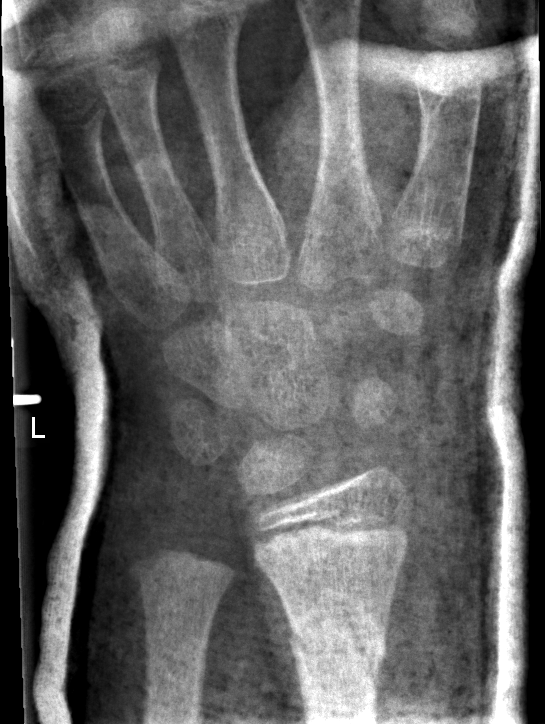 PA, Lt wrist radiograph, follow-up, 545 by 724 pixels:
AO classification: 23r-M/3.1
Bone fracture: [285, 587, 390, 703]